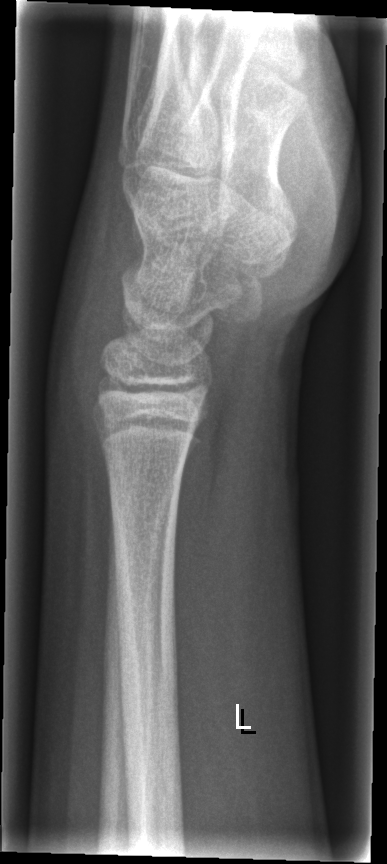

Lat projection | left wrist radiograph | 9.8-year-old girl:
* No fracture annotation.